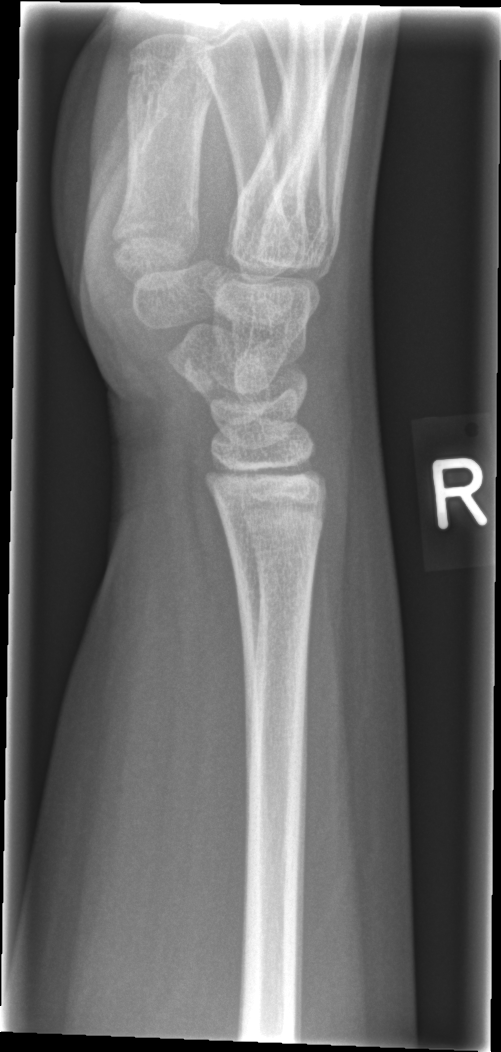
Rt wrist XR · lat projection · 9.3y F · index exam · 501 x 1052 px:
Findings: Fx: none.